Lat · Lt wrist radiograph · acquired on Siemens.
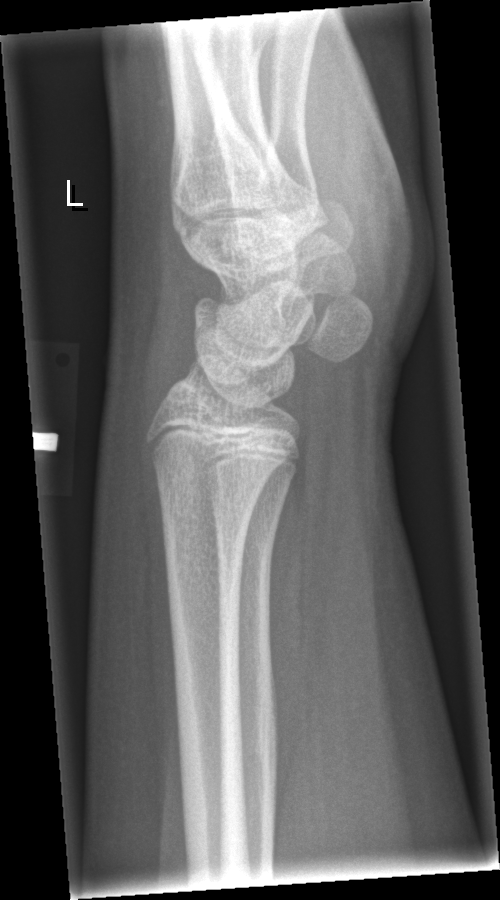 No fracture bounding box.